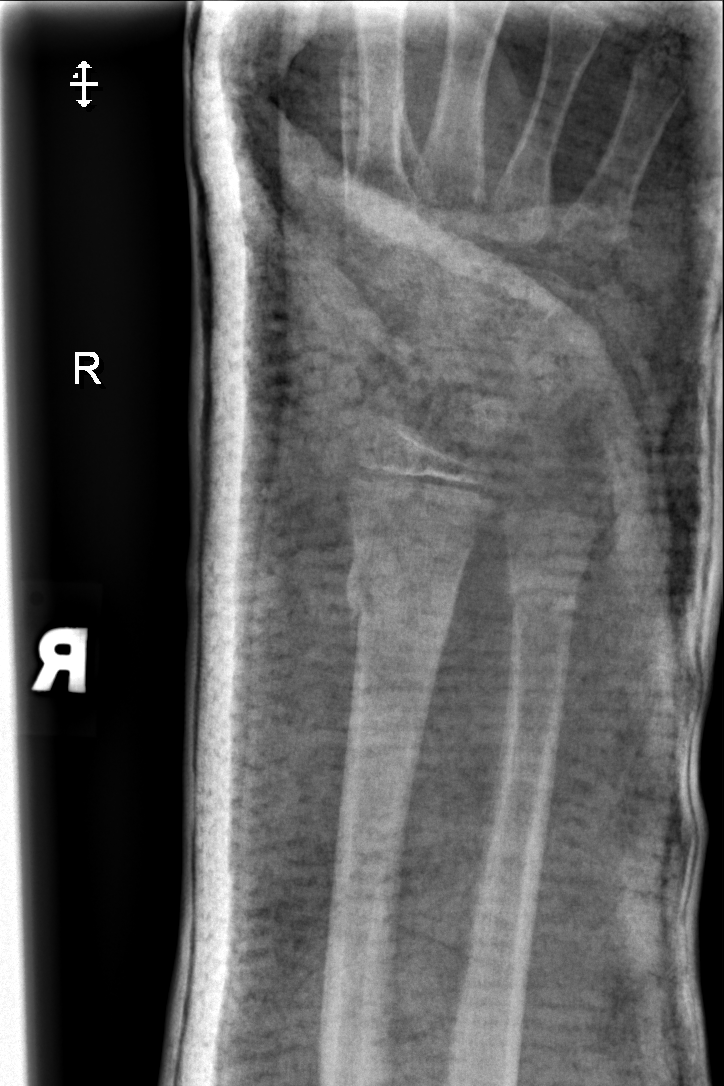 Right wrist plain radiograph of the wrist · PA view · 7.4-year-old boy · image 104.3 mm wide:
FINDINGS: Fracture classified AO/OTA 23r-M/2.1; 23u-M/3.1. Bone fractures — <342,544>-<468,631>, <503,561>-<583,623>.